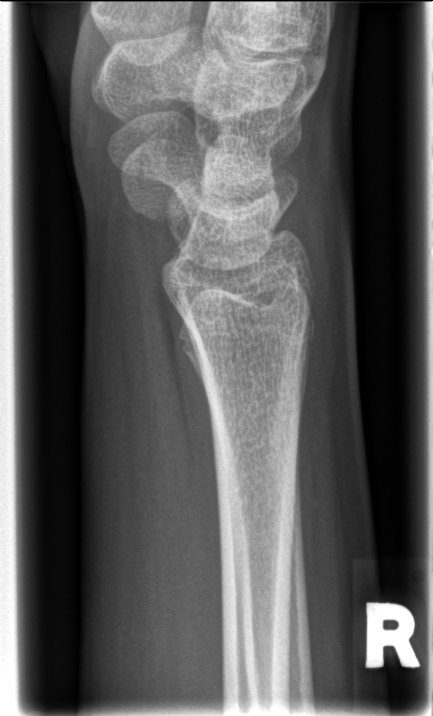 Lat · right pediatric wrist radiograph · 17.6y F
FINDINGS — No fracture labeled.